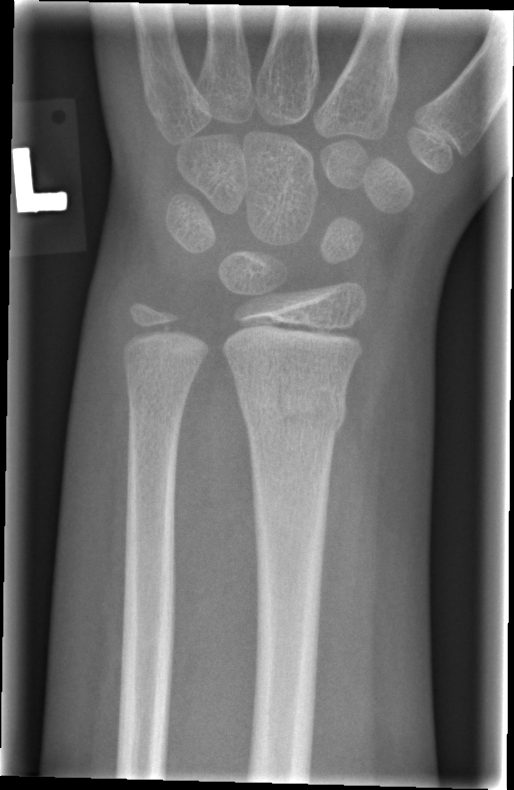

Lt wrist plain film · AP projection · age 7.6 y, girl · acquired on Siemens
One bone fracture at (236, 379, 351, 440).